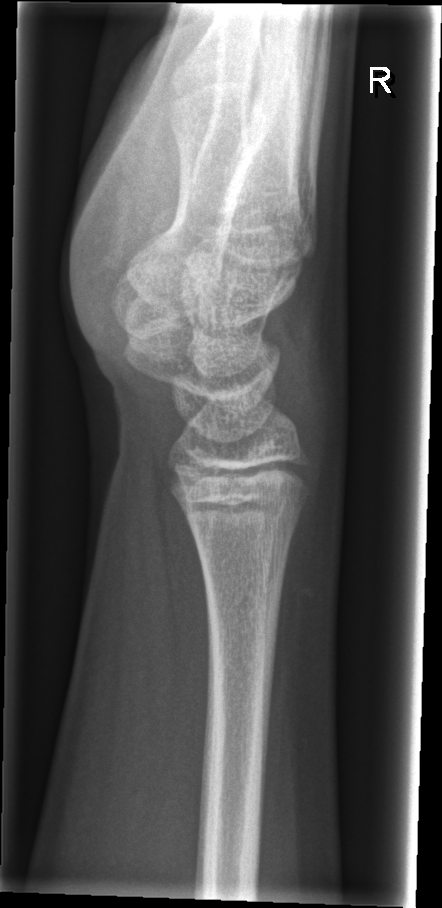 Lateral projection · Rt wrist radiograph · pediatric patient (girl, age 12.1) · presentation radiograph · 442x908
Fx: none.